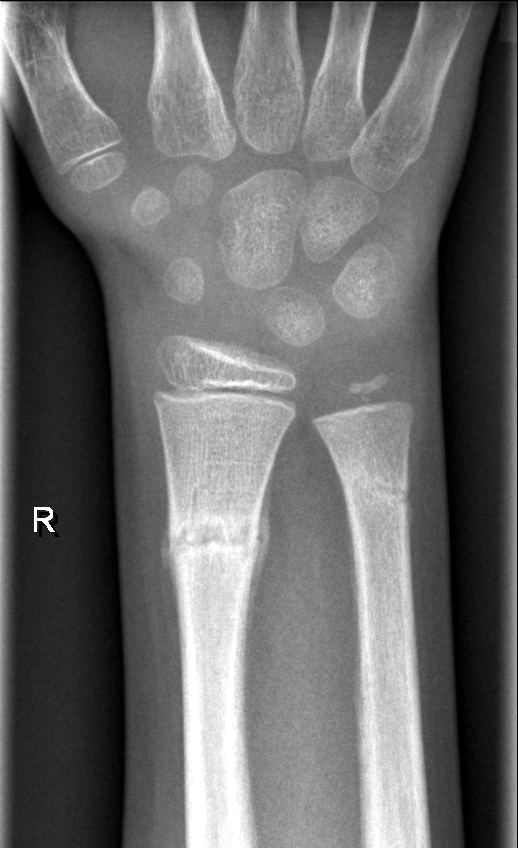
PA; right wrist XR; subsequent exam:
Boxes as x1,y1,x2,y2 (top-left / bottom-right, pixel units).
Two periosteal reaction at <245,447>-<277,712> <160,495>-<181,626>.
Bone fractures — <161,504>-<268,578>, <336,463>-<415,518>.
AO code 23r-M/3.1; 23u-M/2.1.